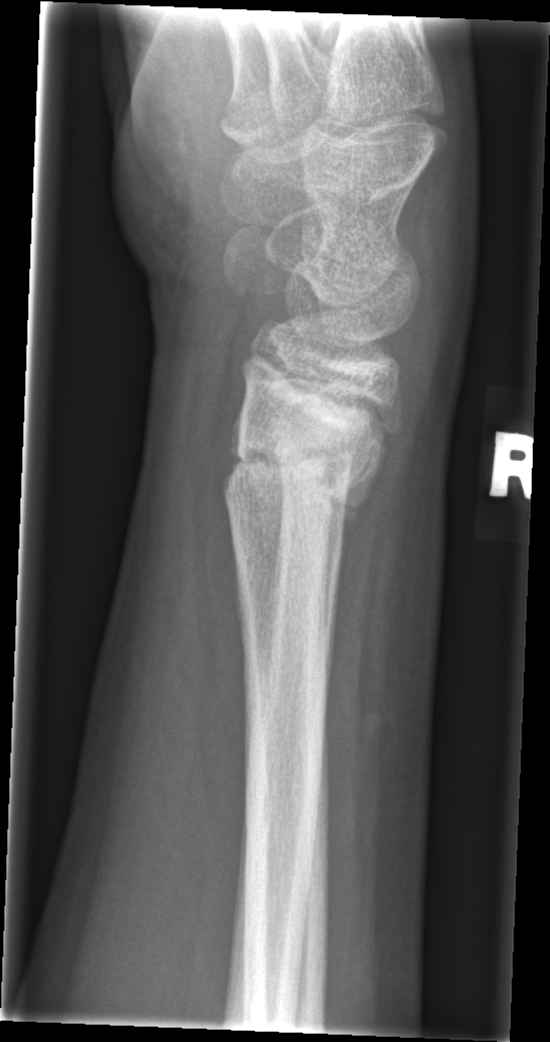
Lat projection · right wrist pediatric wrist radiograph · age 14.1 y, boy · follow-up study
- Bone fracture identified at 216 431 393 516.
- Periosteal new bone — 322 436 384 702.